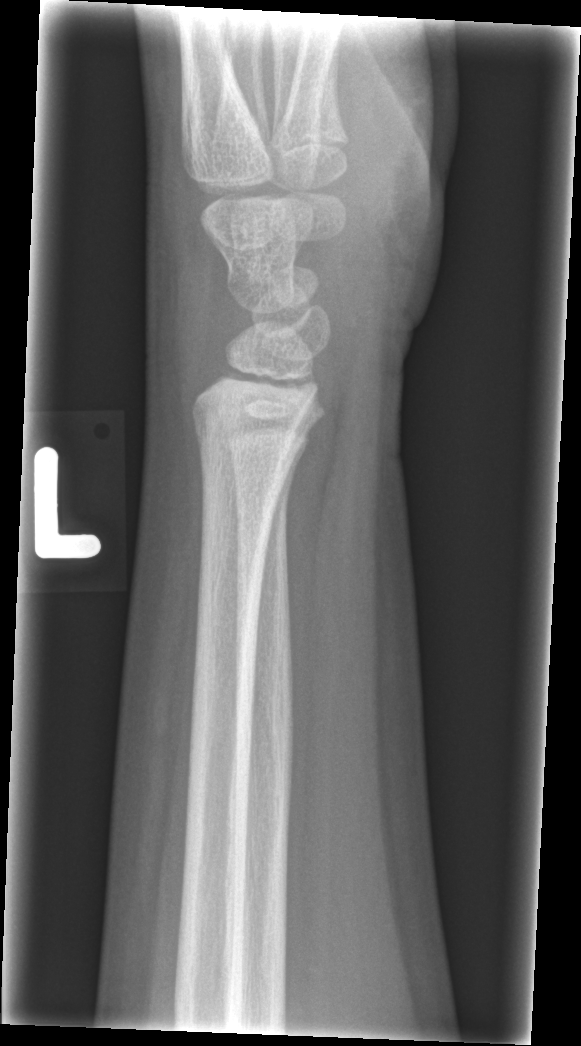 Left wrist plain film, lateral view, image width 83.7 mm, 581x1046:
• Fracture: none labeled.